Lt plain radiograph of the wrist, frontal projection, age 13.5 y, boy:

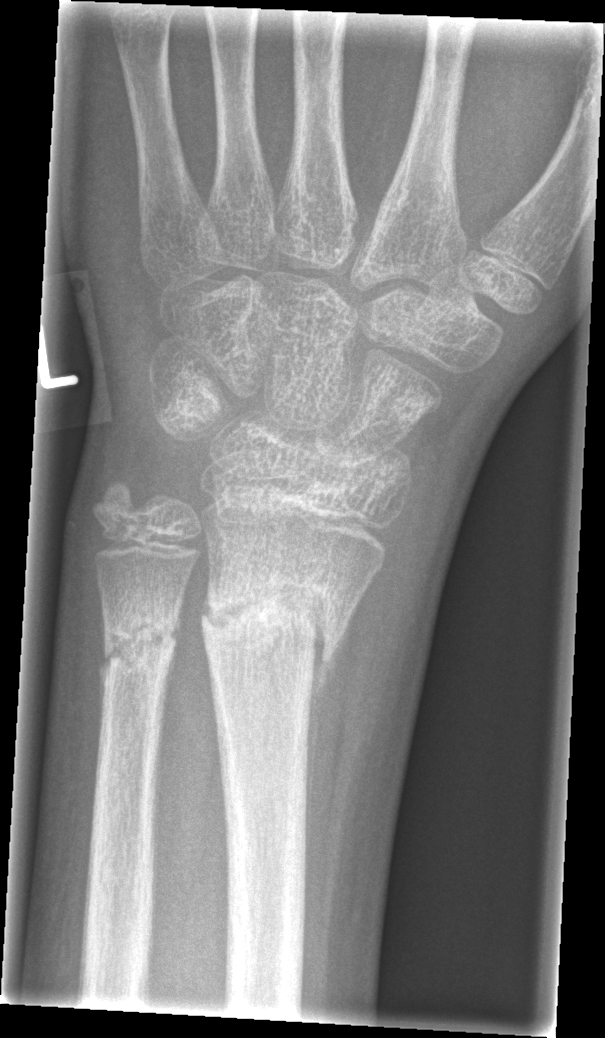
• One periosteal new bone at [x1=300, y1=666, x2=324, y2=888].
• Fracture classified AO/OTA 23-M/3.1; 23u-E/7.
• Fracture identified at [x1=198, y1=573, x2=355, y2=690], [x1=98, y1=593, x2=188, y2=700], [x1=90, y1=477, x2=148, y2=535].